Left wrist radiograph, frontal projection, detector: Siemens

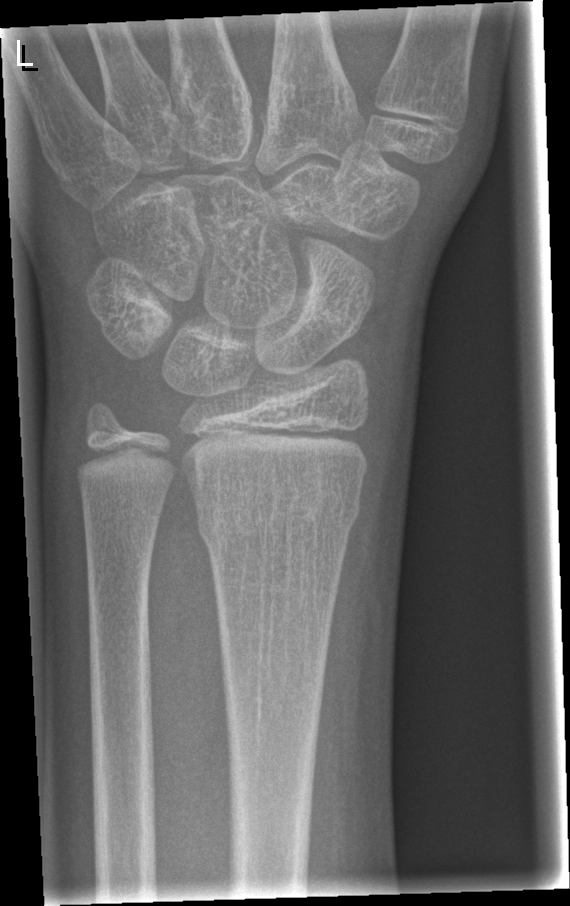 AO code = 23r-M/2.1
bone fracture = 1 @ [192, 475, 366, 553]